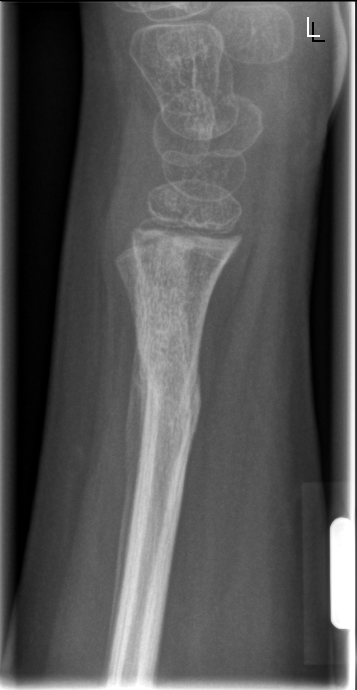

Lateral view · left wrist plain radiograph of the wrist · follow-up study
AO classification = 23-M/3.1
Fx = [x1=129, y1=345, x2=203, y2=432]
periosteal reaction = 1 @ [x1=105, y1=334, x2=148, y2=685]